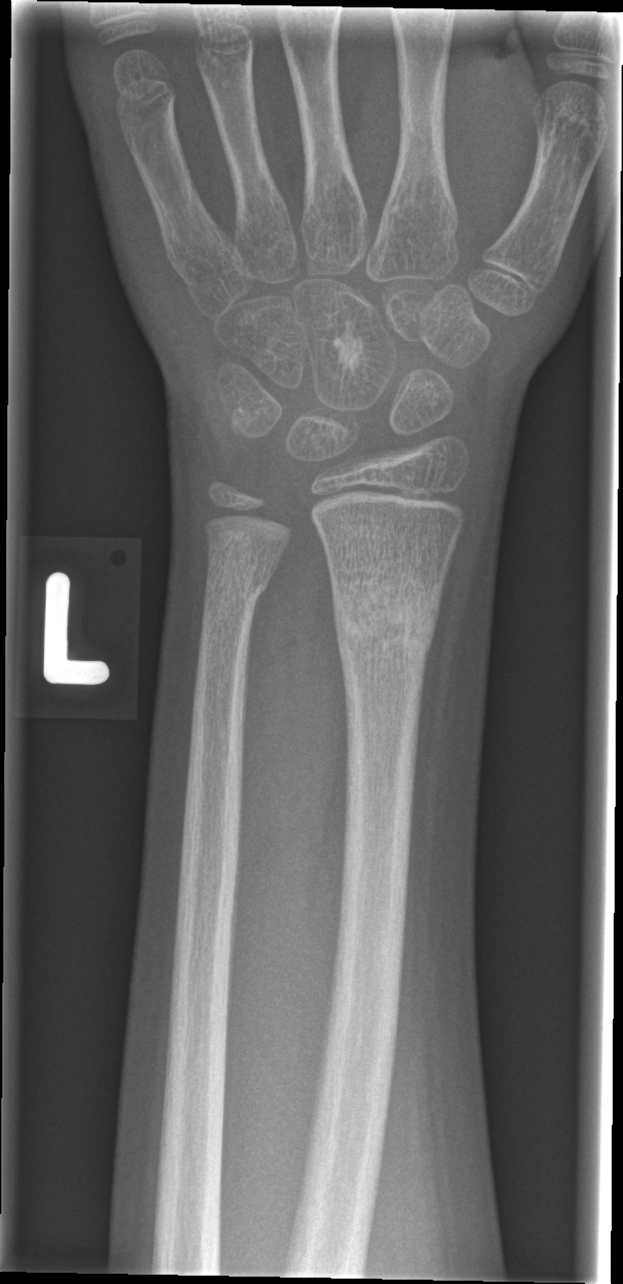 Left pediatric wrist radiograph, AP projection, male, 10.7 yo
{"_coords": "boxes as x1,y1,x2,y2 (top-left / bottom-right, pixel units)", "bonelesion": "(329, 315, 370, 377)", "fracture": "2 @ (327, 572, 442, 675); (200, 556, 275, 614)"}